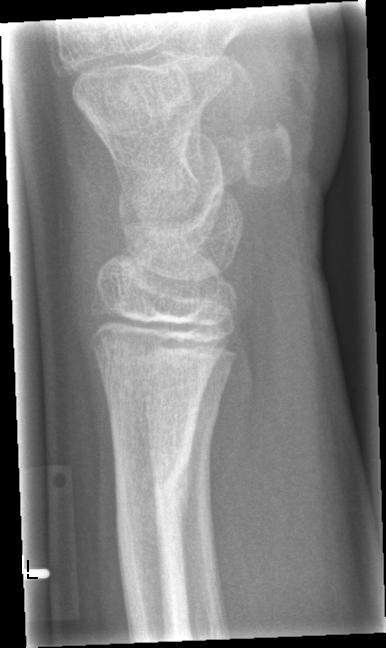
Lateral, left wrist X-ray, pediatric patient (male, age 11) —
Fx: [108, 436, 197, 566] [143, 397, 224, 434]